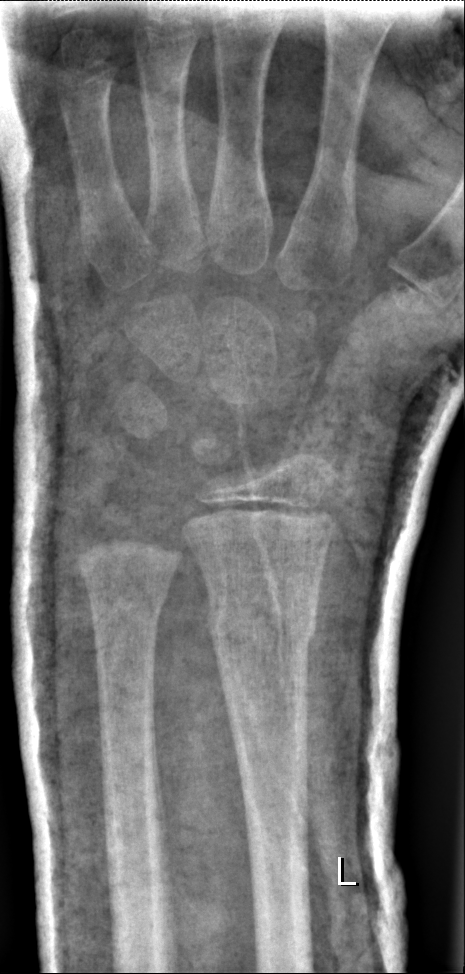

Left wrist plain film, PA view, age 8 y, boy, 465x974.
Fx: 2 @ [x1=203, y1=585, x2=320, y2=663] [x1=80, y1=567, x2=173, y2=624]